Lateral view · left wrist XR · boy, 14.1 yo · acquired on Siemens · image width 88.3 mm · 613x1264
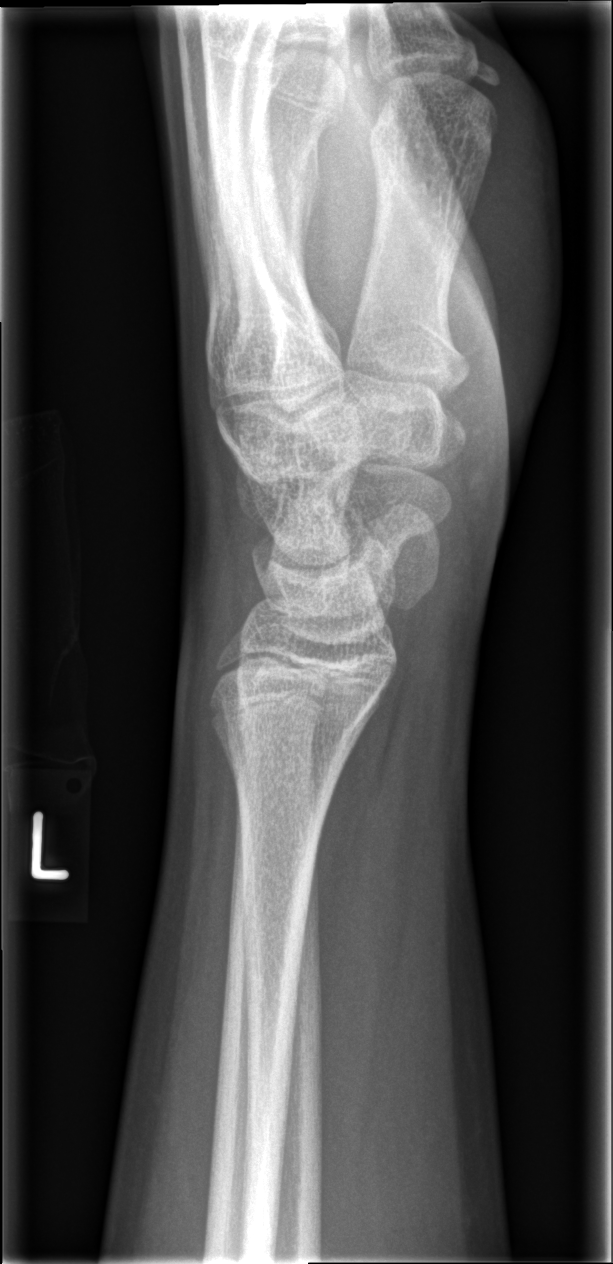

Bone fracture = none labeled